Obl; L plain radiograph of the wrist; 17.1y M; initial study; 647 x 1108 px.

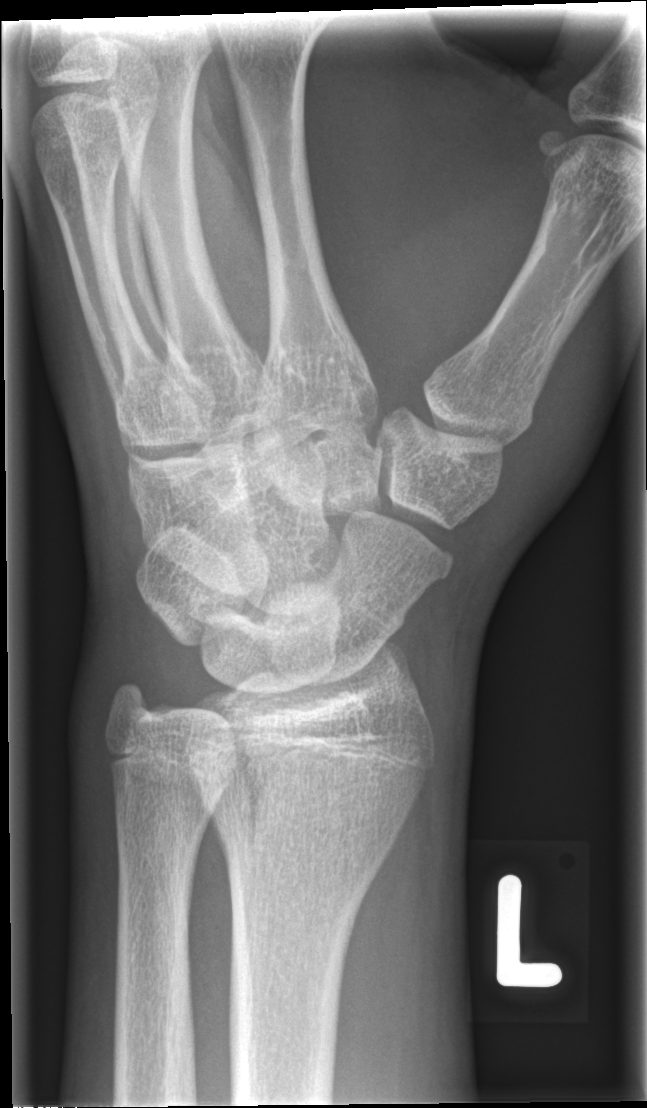 FINDINGS: Fx present but not clearly seen in this view. AO code 23r-M/2.1.